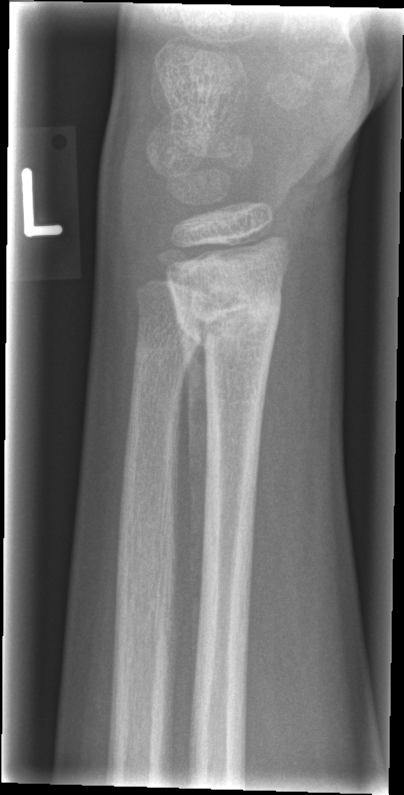

Lateral | left plain radiograph of the wrist | 8.5y M | follow-up | 58.2 mm image width.
periosteal thickening = [x1=174, y1=304, x2=210, y2=673]
AO classification = 23-M/2.1
bone fracture = 2 @ [x1=173, y1=267, x2=286, y2=356]; [x1=132, y1=335, x2=195, y2=374]